Left wrist X-ray · frontal projection · age 10.3 y, female · presentation radiograph.

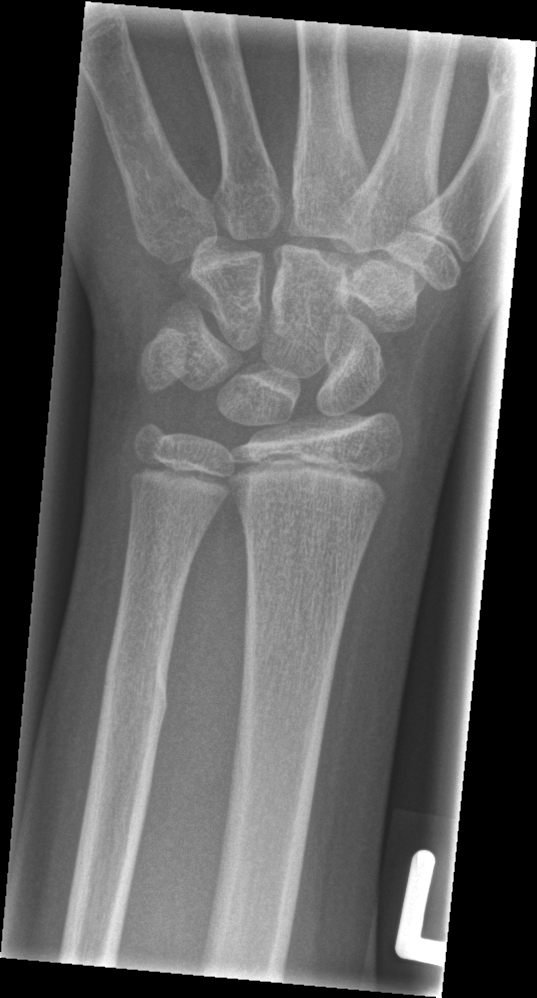

Q: Fracture present?
A: Fx: [96, 668, 172, 741]